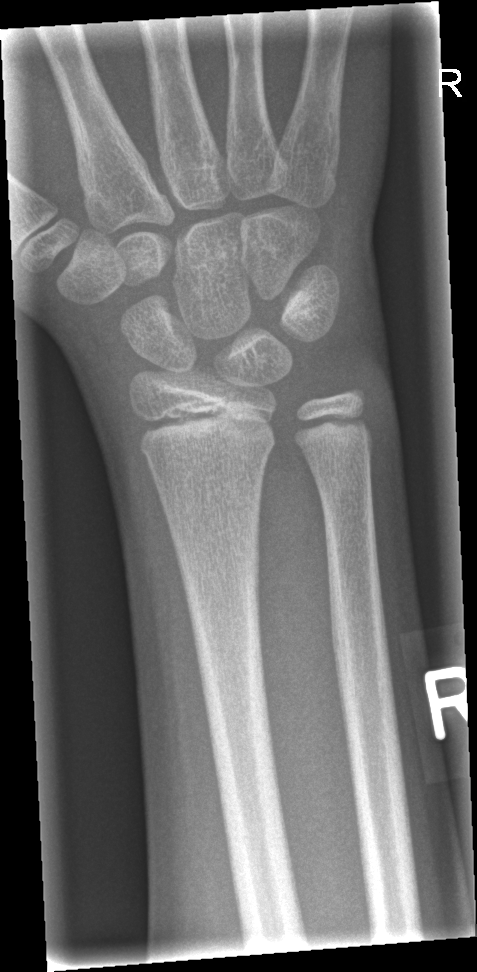
Right wrist plain film · PA/AP projection · 9.8-year-old girl · initial study · diagnosis uncertain · detector: Siemens:
Fx = none labeled